Rt wrist X-ray · AP view · 12.7y M · subsequent exam
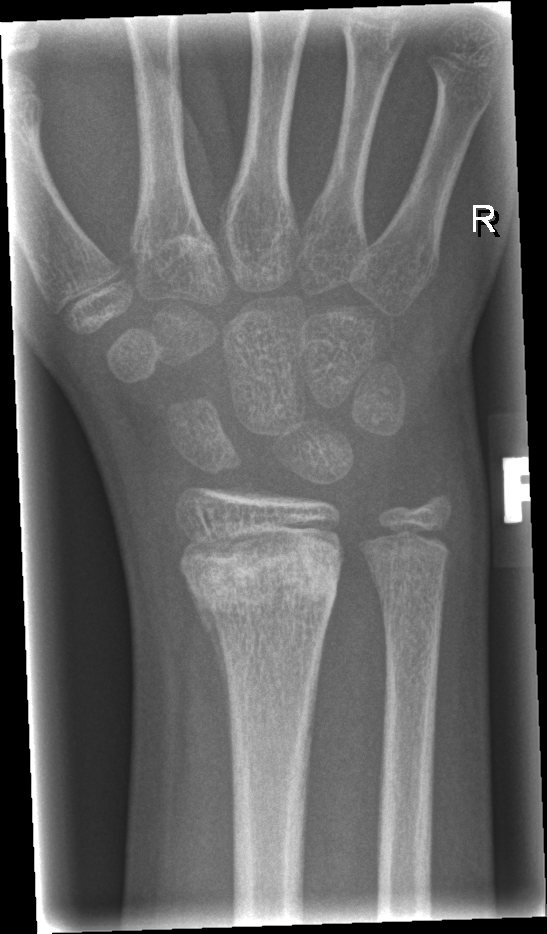 Reduced bone mineral density.
Bone fracture identified at (175, 530, 343, 636).
One periosteal new bone at (185, 572, 232, 763).